R plain radiograph of the wrist | lat | girl, 15.1 yo | 583 by 1092 pixels

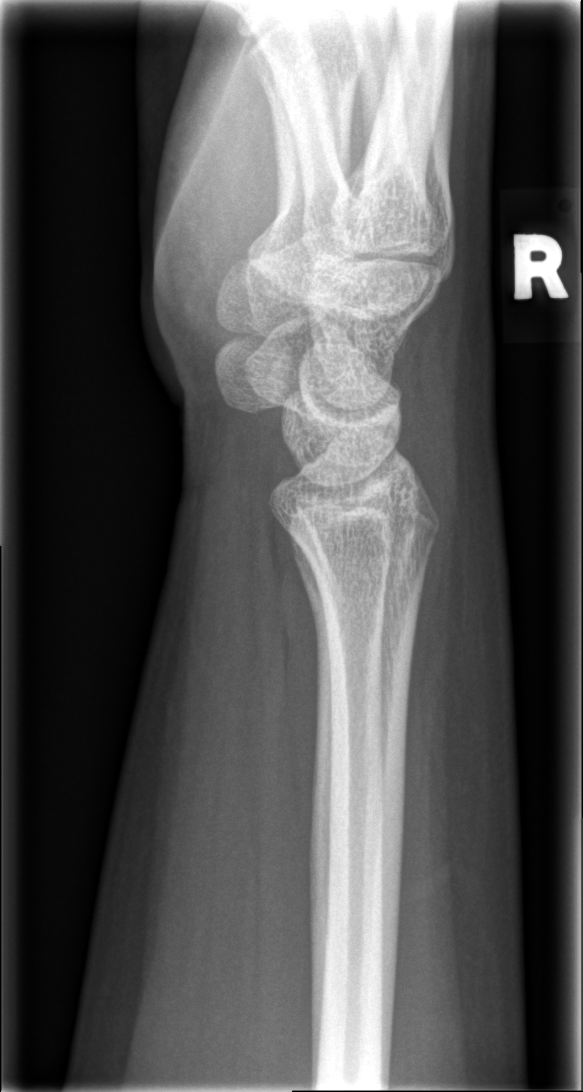

* Fracture: none labeled.